R plain radiograph of the wrist | lat view | initial study | detector: Siemens.

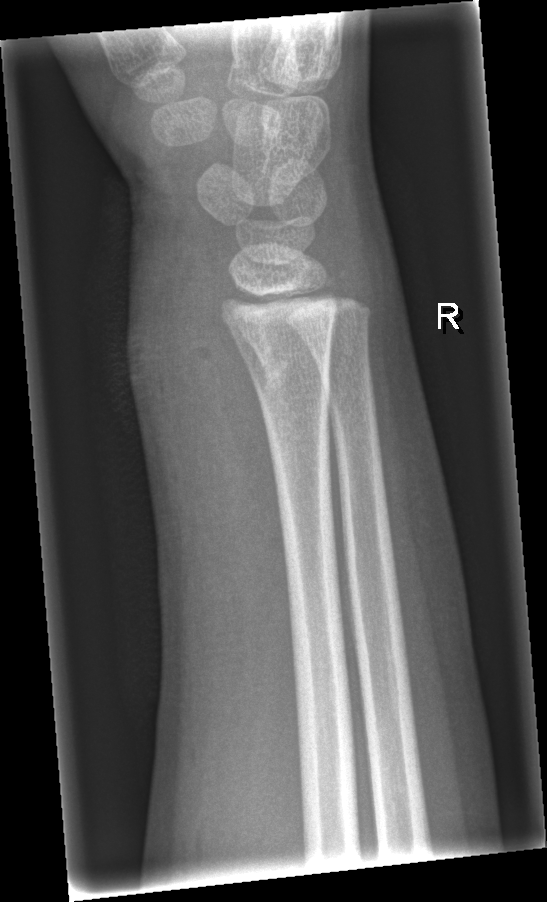

Soft tissue abnormality: 1 @ [x1=126, y1=232, x2=290, y2=592]
Bone variant: [x1=220, y1=307, x2=337, y2=407]
Fracture: none labeled